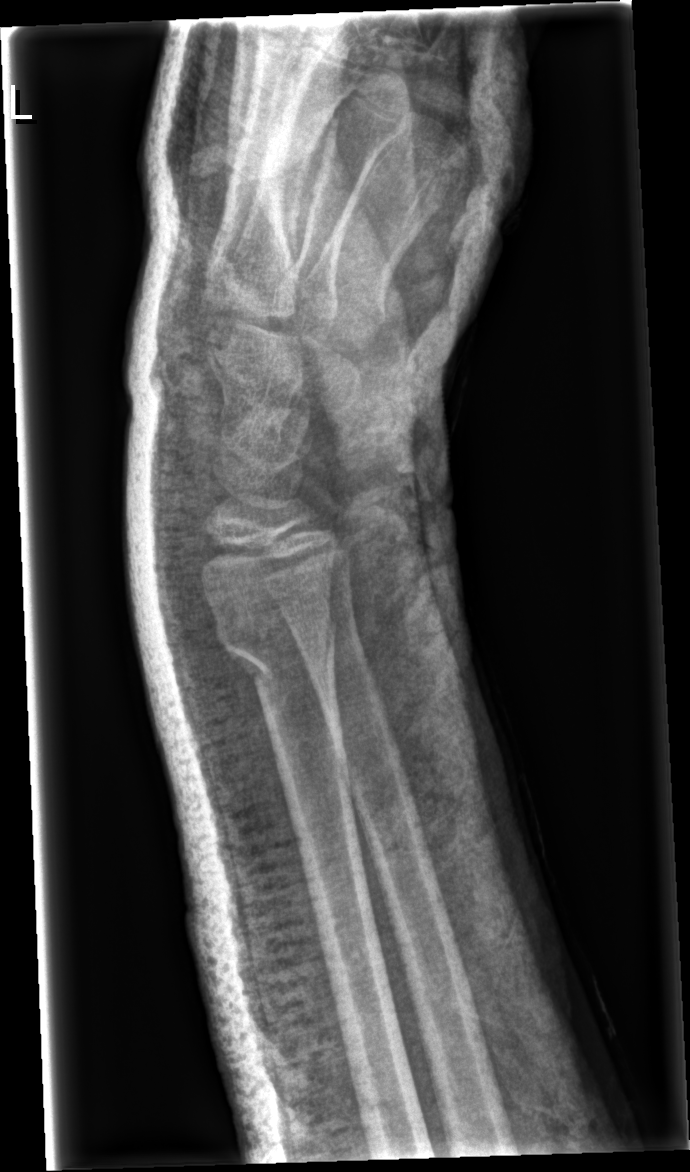

Lat view; left wrist plain radiograph of the wrist; boy, 11.4 yo; imaged through cast; image width 99.4 mm —
Fracture identified at (214, 610, 341, 691).